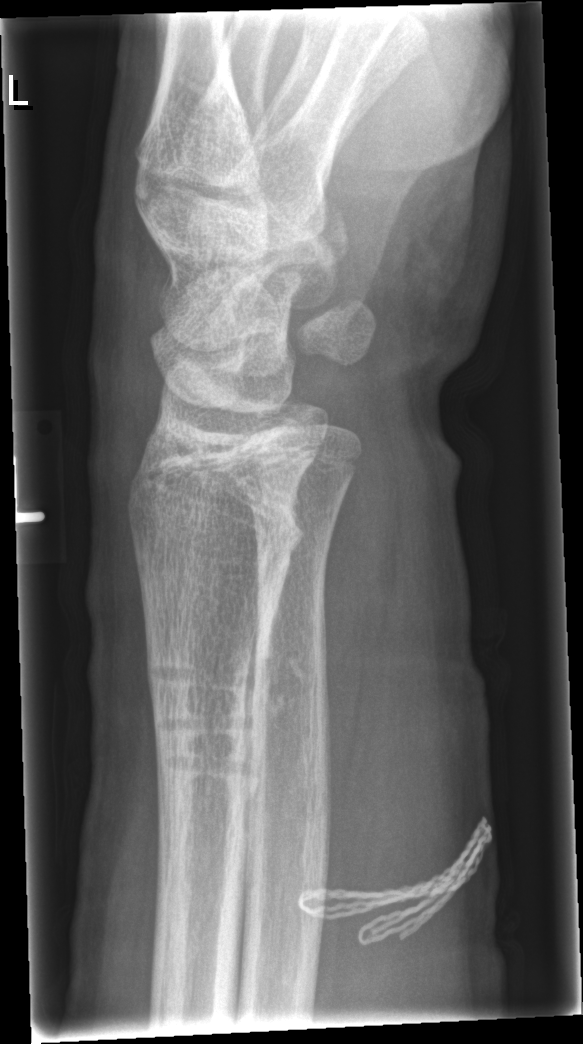
Lateral projection, Lt wrist X-ray, 17.8y M:
Metallic implant: 1 @ 293 816 495 945
Bone variant: 150 654 272 805
  155 435 303 553
Bone fracture: none labeled